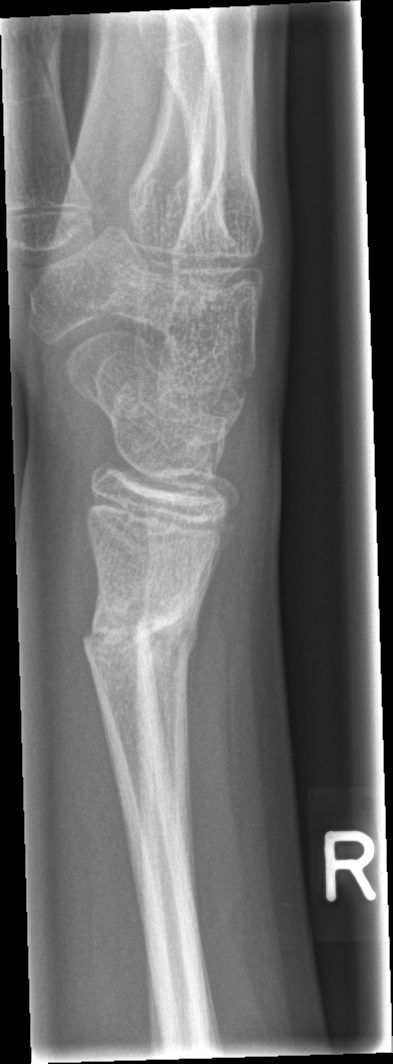
R wrist radiograph · lat · 393x1064.
(pixel coordinates, top-left origin, xyxy)
Bone fracture: <84,582>-<201,680>
AO code: 23-M/3.1
Osteopenia: present